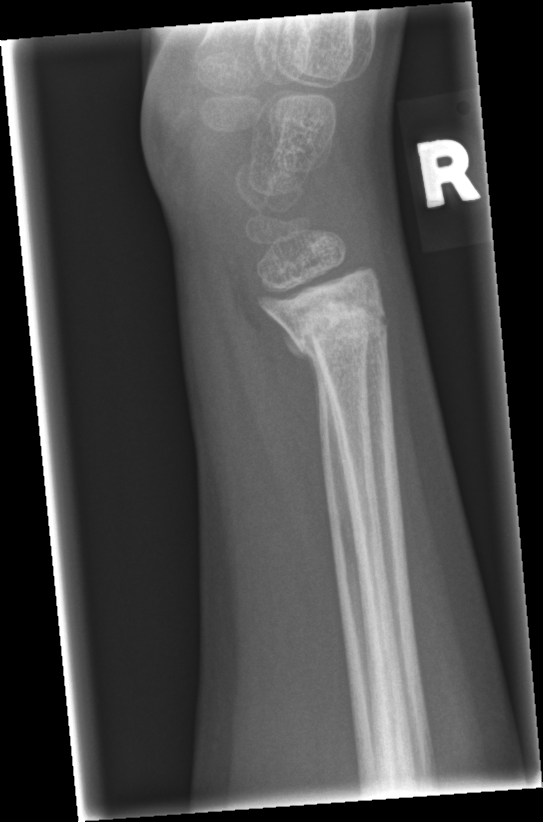
R wrist radiograph, lat projection
(coordinates are [x1, y1, x2, y2] in image pixels)
Periosteal new bone = [284, 330, 319, 416]
Fx = 1 @ [284, 291, 391, 374]